Frontal view | R pediatric wrist radiograph | subsequent exam | image size 377x576.
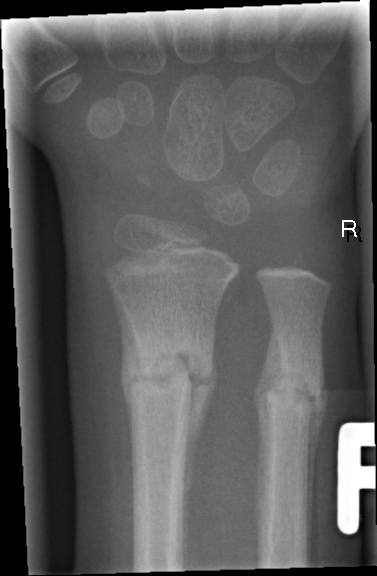

FINDINGS — (boxes as x1,y1,x2,y2 (top-left / bottom-right, pixel units)) Periosteal reaction identified at (181, 343, 219, 569) (253, 313, 285, 532) (108, 282, 141, 449) (305, 350, 328, 565). AO code 23-M/3.1. Bone fracture: (118, 348, 224, 418), (251, 364, 328, 430). Reduced bone mineral density.